Left wrist plain film; lat; age 13.9 y, female —

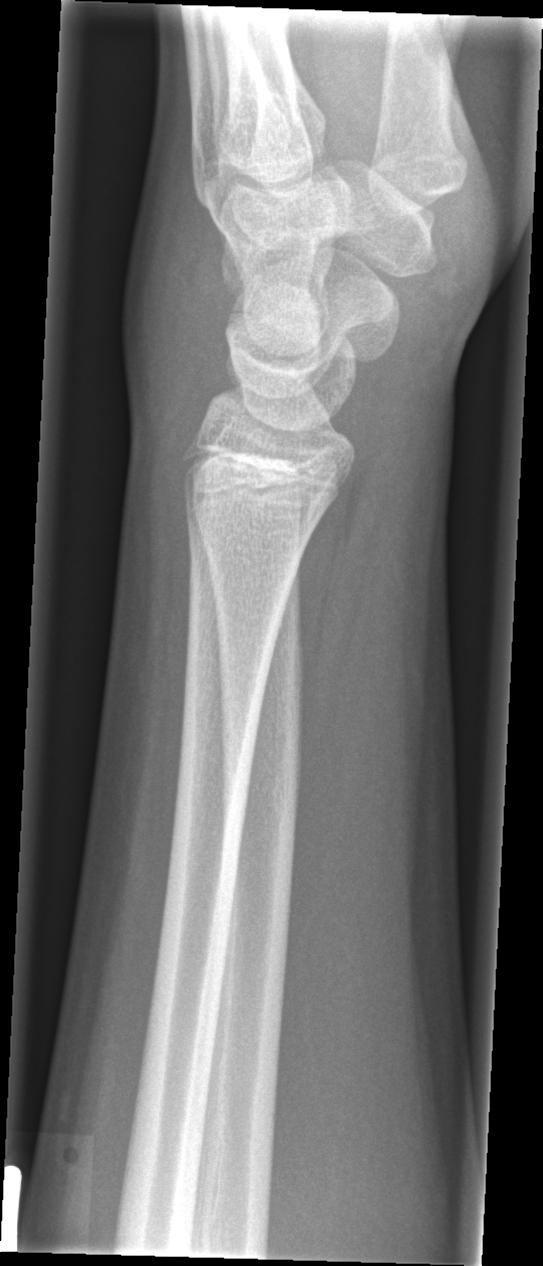 {
  "fracture": "present but not clearly seen in this view",
  "softtissue": "1 @ [x1=113, y1=179, x2=247, y2=466]"
}